L pediatric wrist radiograph, lat view, 10.3-year-old girl 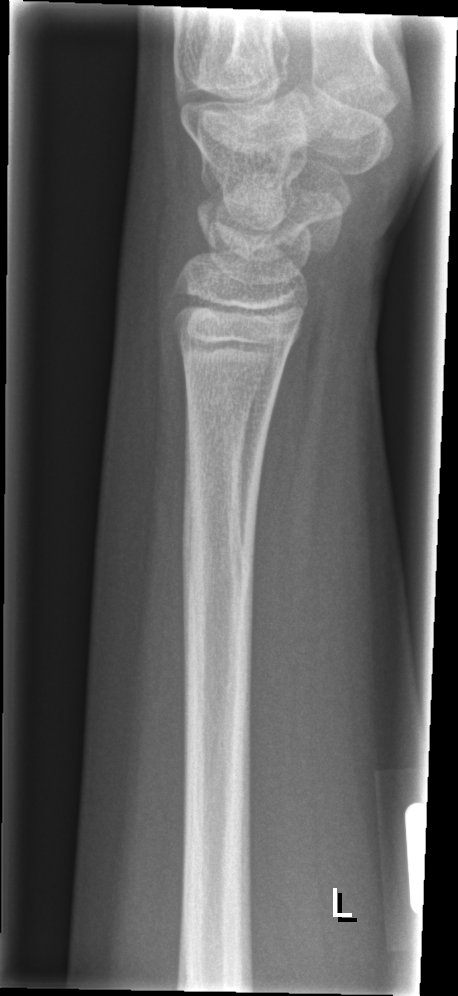
• Fracture present, but no bounding box because it is not clearly seen in this view.
• AO code 23u-M/2.1.